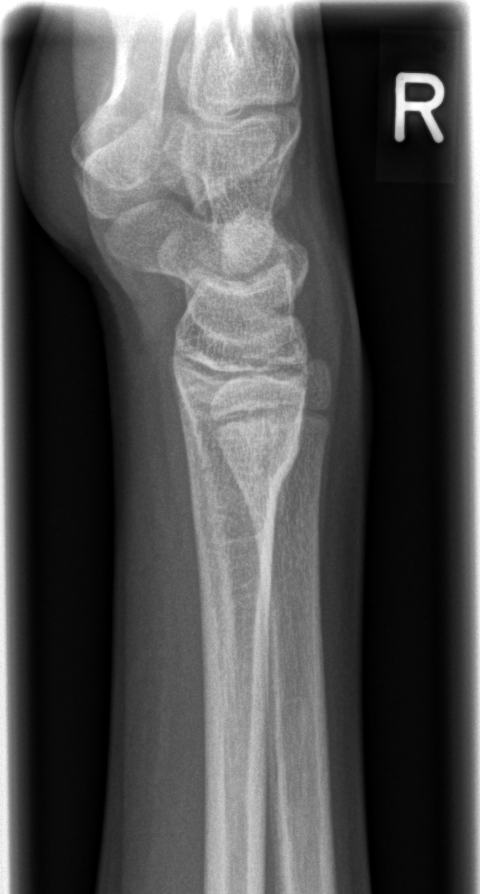

Rt wrist X-ray, lat, age 11.4 y, girl.
Fracture: 1 @ [x1=182, y1=425, x2=305, y2=505]